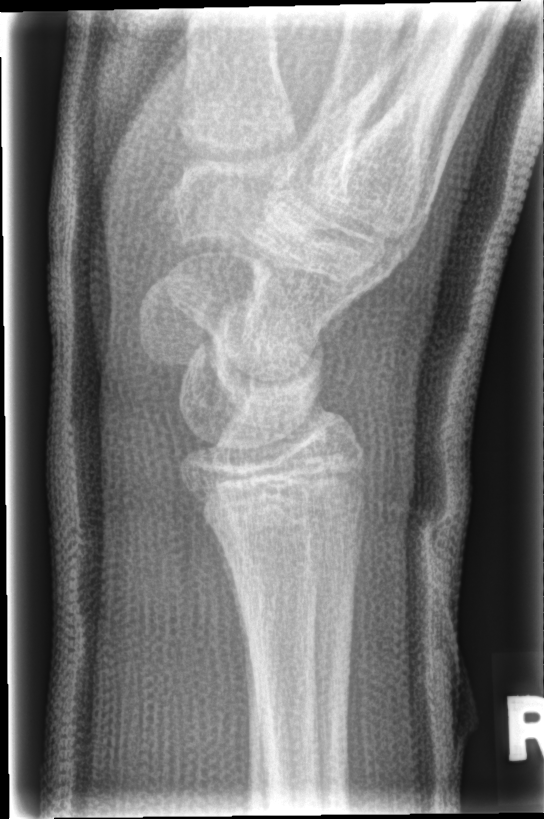 Lateral; Rt pediatric wrist radiograph; in cast:
Fx = present but not clearly seen in this view